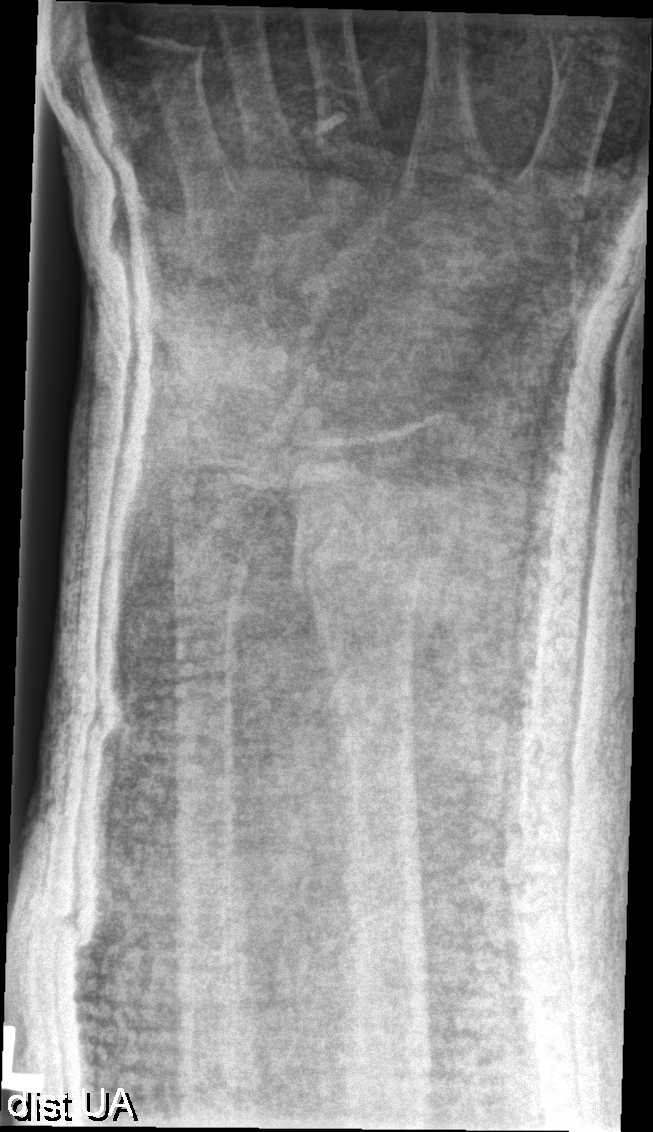 Lt wrist XR · PA/AP view · age 9 y, girl · image 94.0 mm wide · image size 653x1132:
(boxes as x1,y1,x2,y2 (top-left / bottom-right, pixel units))
Q: Locate any fractures.
A: Fx identified at (left=283, top=517, right=464, bottom=621)
Q: What is the AO/OTA classification?
A: AO/OTA classification: 23r-M/3.1; 23u-E/7